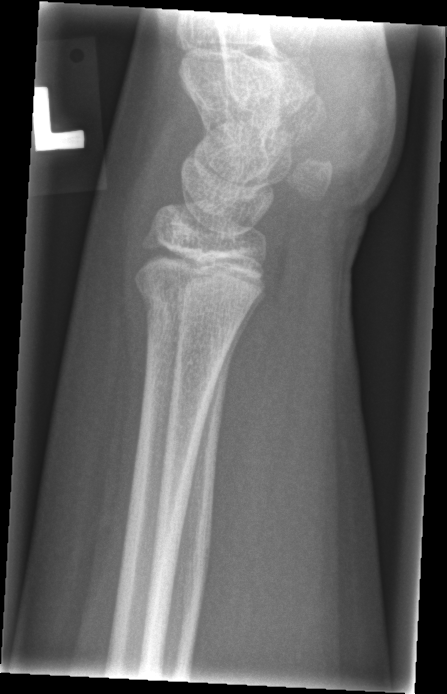 Left pediatric wrist radiograph · lat projection · age 10.1 y, female · 64.4 mm image width · image size 447x694
Findings: (boxes as x1,y1,x2,y2 (top-left / bottom-right, pixel units)) Fracture classified AO/OTA 23r-M/2.1. Fx: 131 274 254 338.